Left wrist pediatric wrist radiograph, frontal, cast in situ, 629x930 — 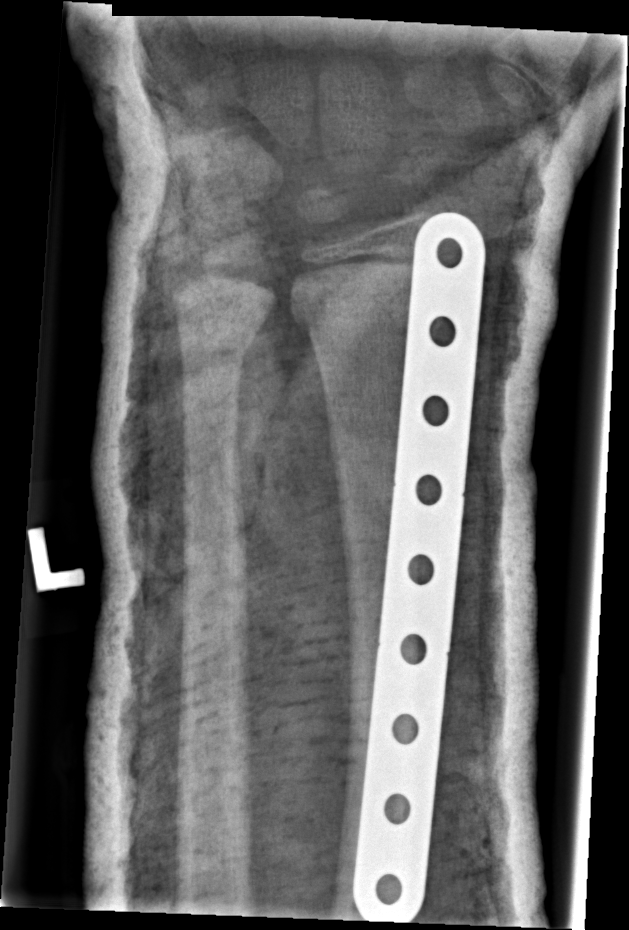 One metal at [x1=350, y1=212, x2=486, y2=924]. Fracture: [x1=283, y1=252, x2=407, y2=327]; [x1=167, y1=275, x2=278, y2=349].